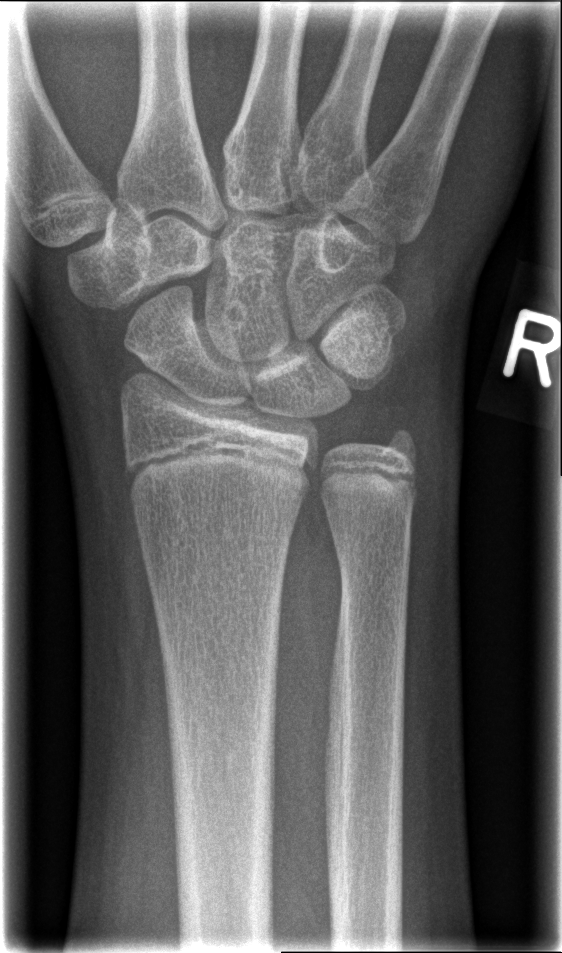
Right wrist pediatric wrist radiograph · PA/AP view · girl, 11.7 yo · index exam · image width 80.9 mm · image size 562x953
No fracture bounding box.